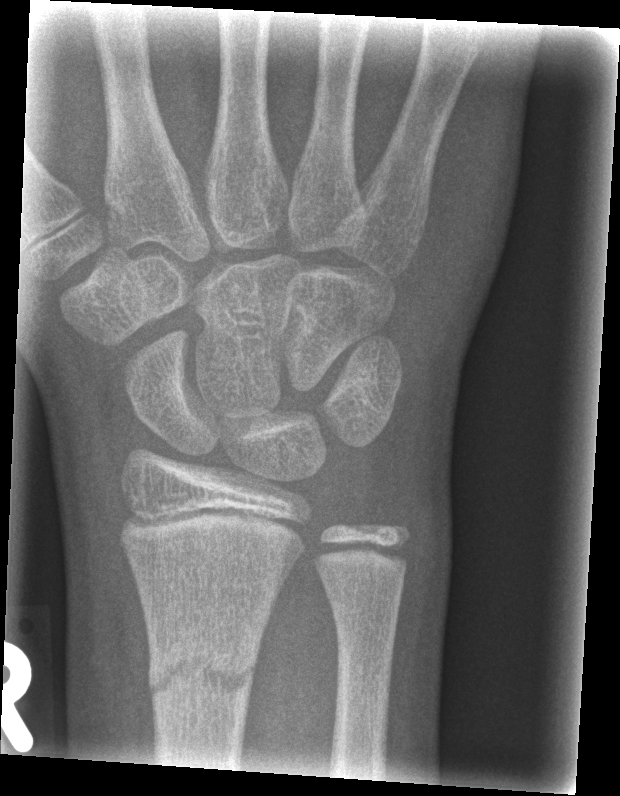 Rt pediatric wrist radiograph · PA projection.
Coordinates are [x1, y1, x2, y2] in image pixels.
Fx: 144,630,262,717.
AO/OTA classification: 23r-M/3.1.